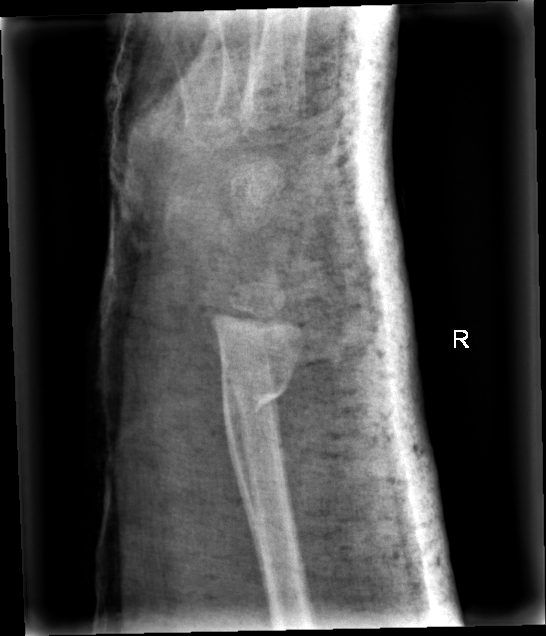
Lat projection; R wrist XR; age 2.7 y, girl —
Boxes as x1,y1,x2,y2 (top-left / bottom-right, pixel units). Fracture identified at [220, 370, 289, 428].